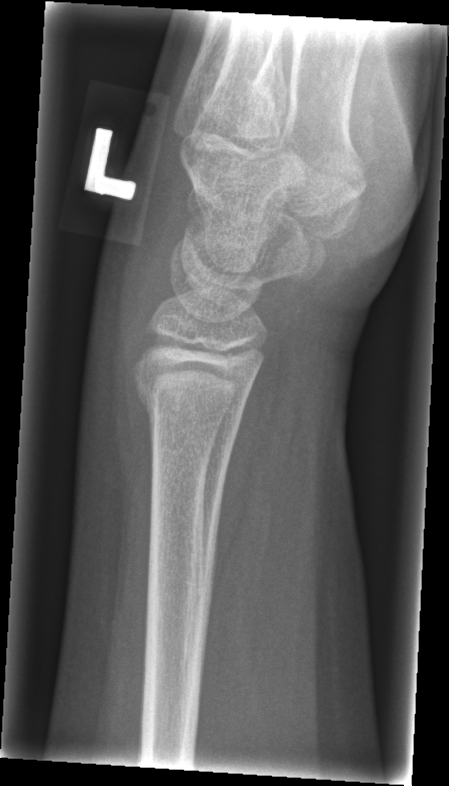
Left wrist plain radiograph of the wrist, lat projection, 8.9y F, presentation radiograph:
  fracture: 1 @ bbox(125, 346, 259, 438)
  softtissue: bbox(82, 150, 191, 449)